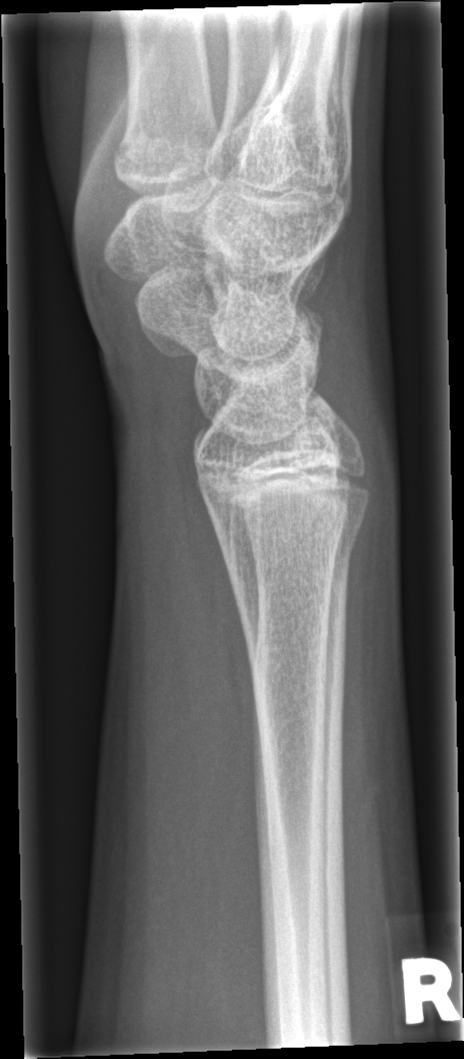
Lat | right wrist pediatric wrist radiograph | age 13.1 y, girl | presentation radiograph | 66.8 mm image width —
(coordinates are [x1, y1, x2, y2] in image pixels)
Bone fracture: 1 @ bbox(219, 505, 367, 596)